Right wrist XR | lat | 5.7y F | image 49.2 mm wide — 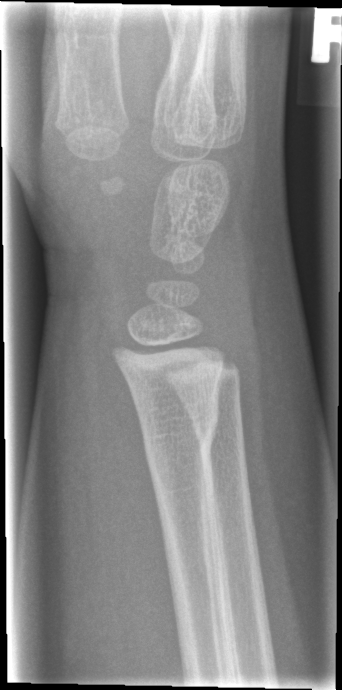

FINDINGS — Fracture: (left=137, top=399, right=221, bottom=467).